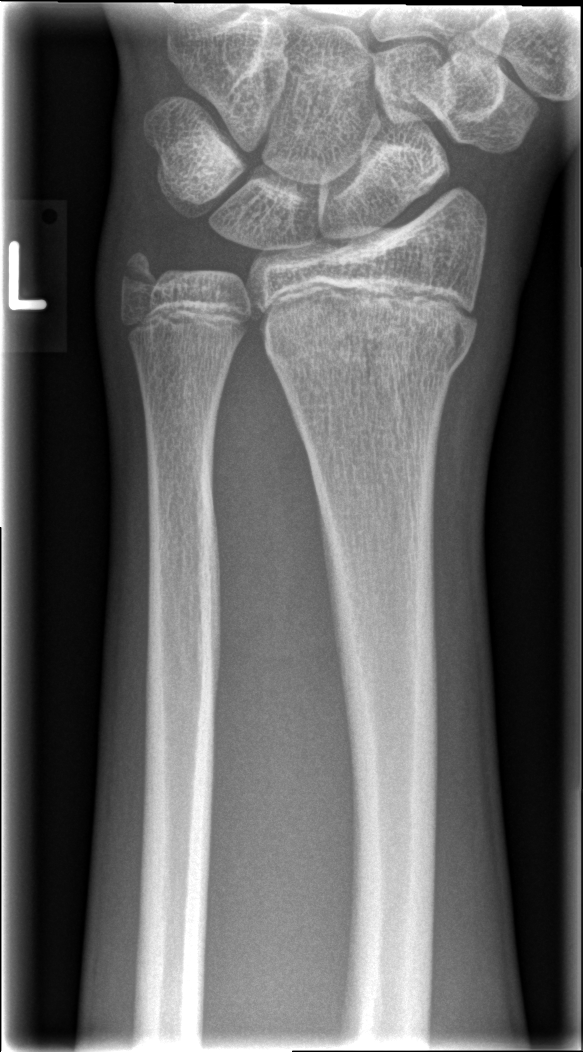
L wrist radiograph · index exam · detector: Siemens
Bone fracture identified at [260, 303, 478, 387]; [107, 240, 178, 312]. AO code 23r-M/2.1; 23u-E/7.